Posteroanterior, Rt plain radiograph of the wrist. 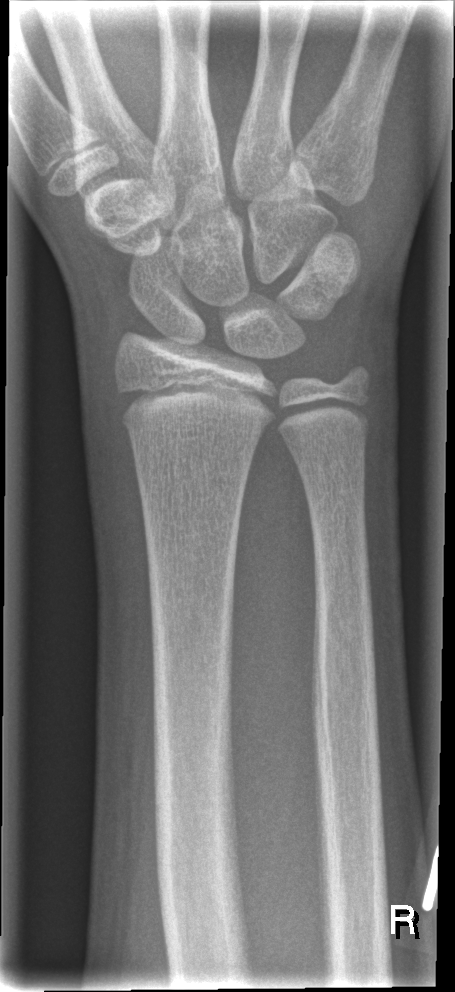 No Fx annotated.